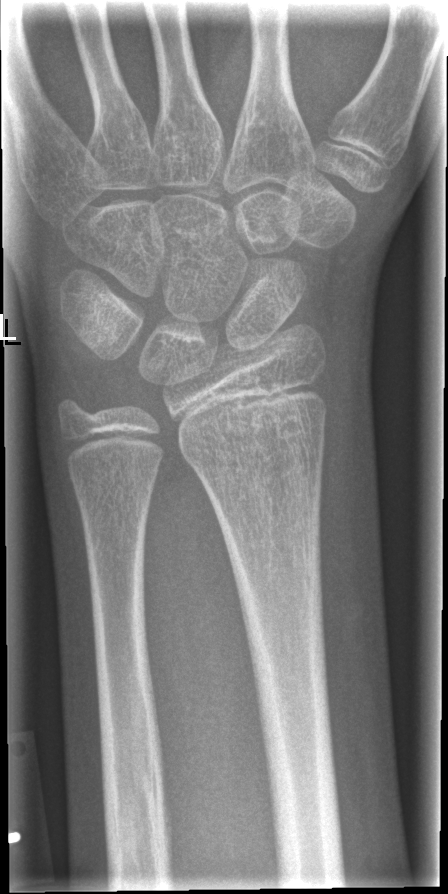
Left wrist XR; frontal view; 448 x 894 px
Fracture = none labeled
Osteopenia = present